Lateral projection · Rt plain radiograph of the wrist · image size 720x1421.

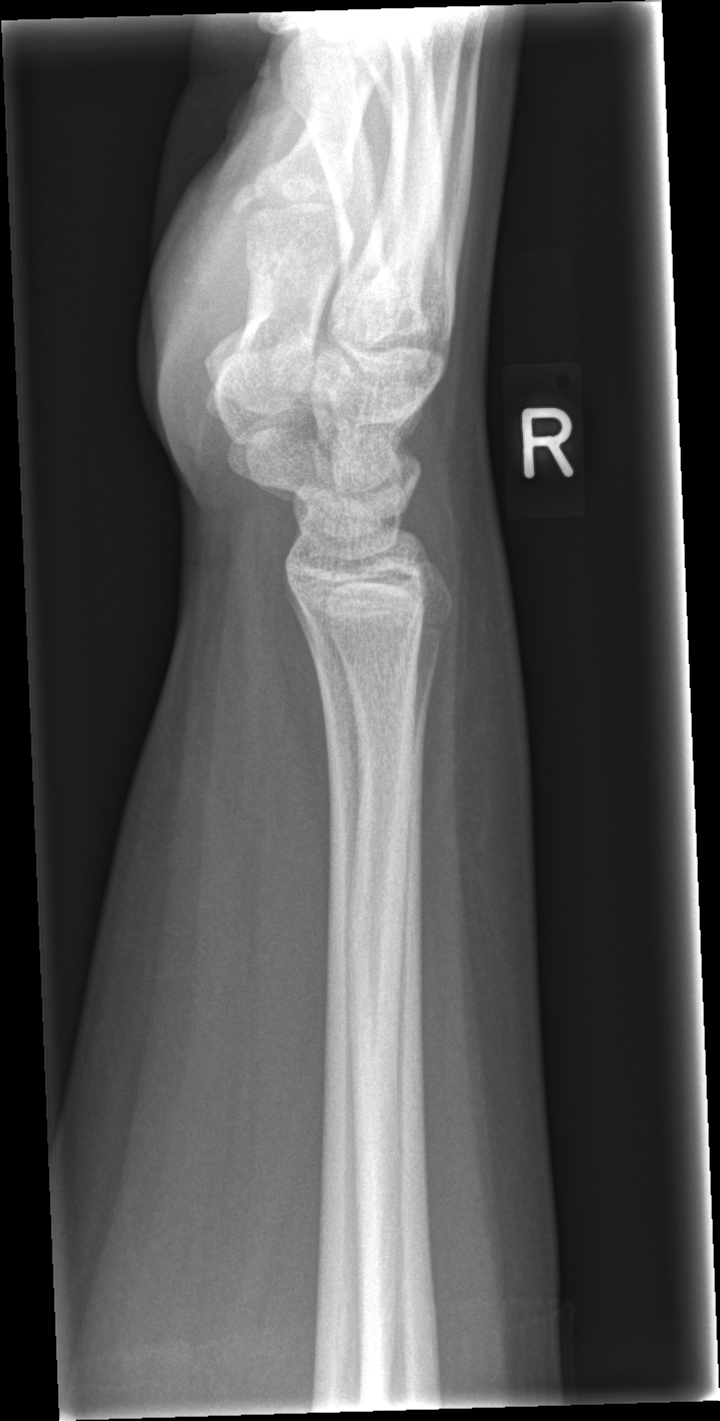

Fx: none labeled